Left wrist pediatric wrist radiograph · PA/AP · pediatric patient (girl, age 14.2): 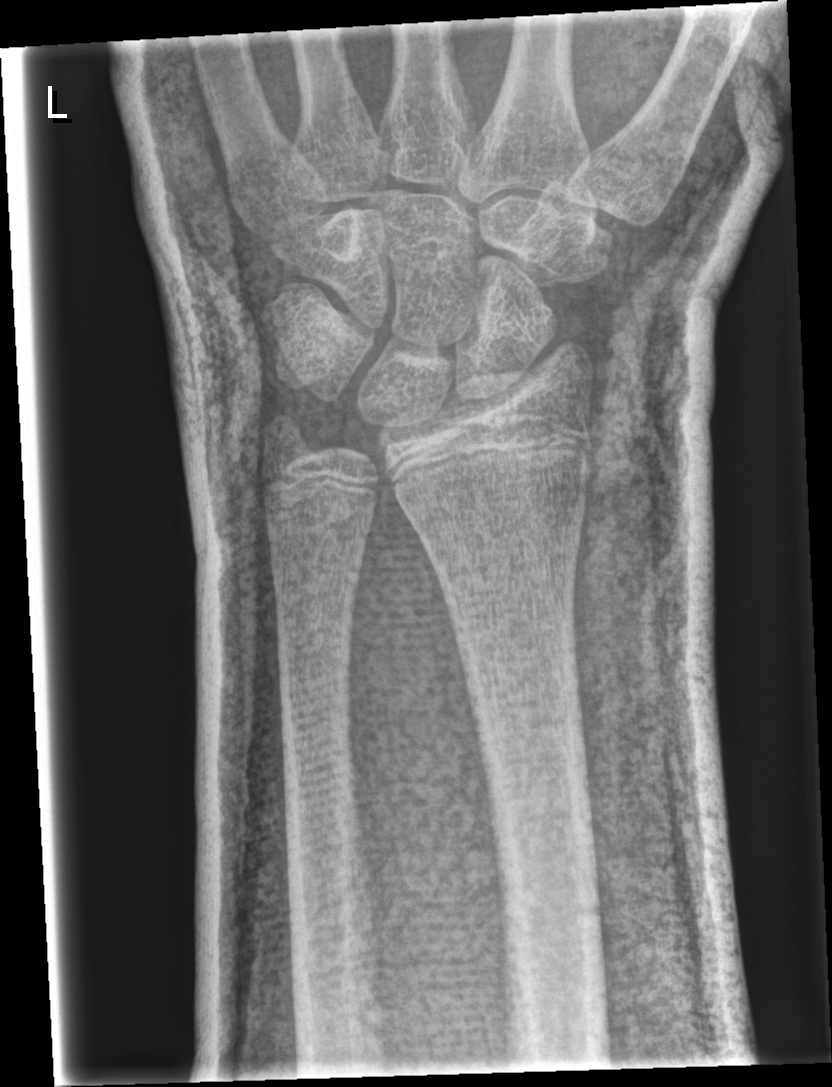
- Fx: none.